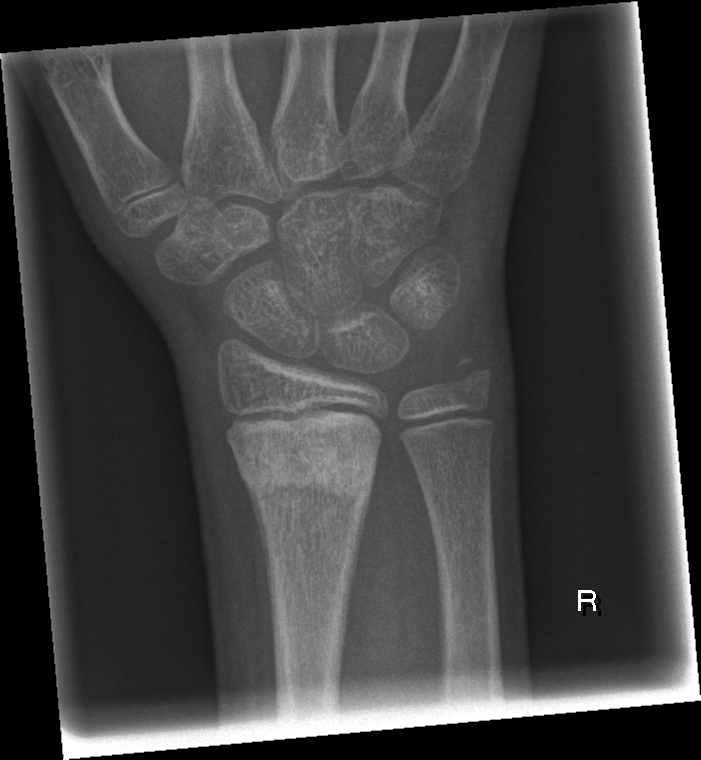 Right wrist plain film; PA/AP; 9.9-year-old female; Siemens:
(bounding boxes in image-pixel xyxy)
Periosteal thickening: 1 @ [242, 478, 271, 618]
Osteopenia: present
Fracture: [231, 419, 389, 513] [443, 350, 496, 401]